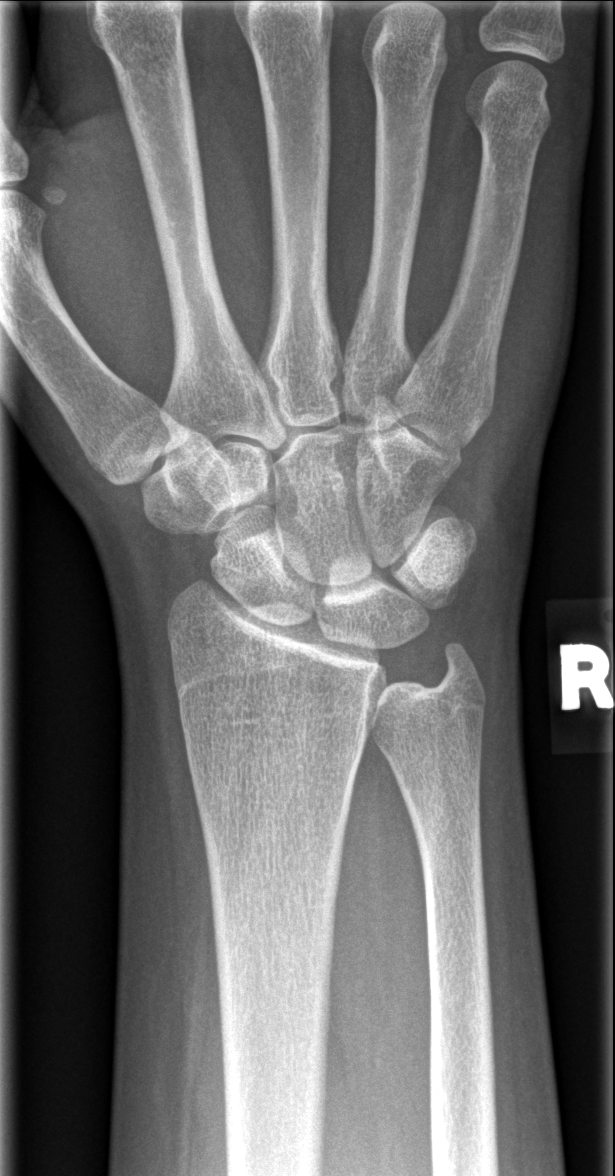

Right wrist plain film; PA view; detector: Siemens; image width 88.6 mm
FINDINGS — No Fx annotated.